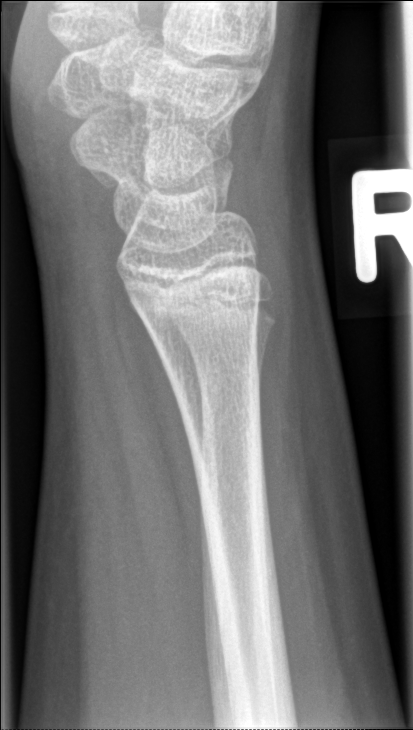
Lateral projection, R plain radiograph of the wrist, age 11.8 y, girl, index exam, 413x730.
No fracture labeled.